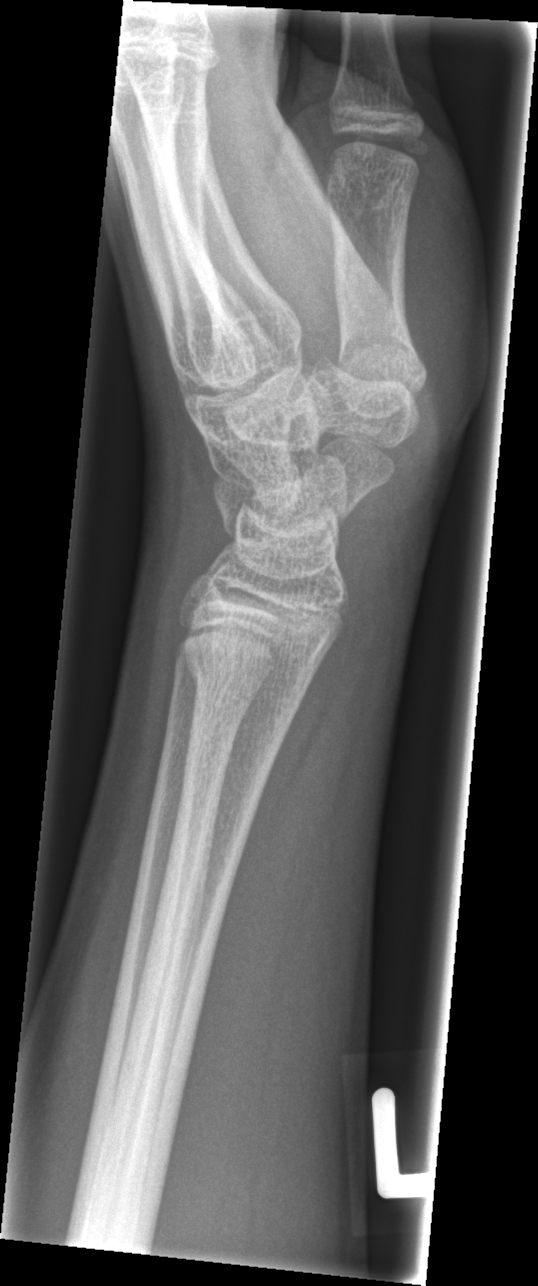

Lateral projection · left wrist X-ray.
AO code: 23r-M/2.1
Fx: 1 @ 179,638,322,710